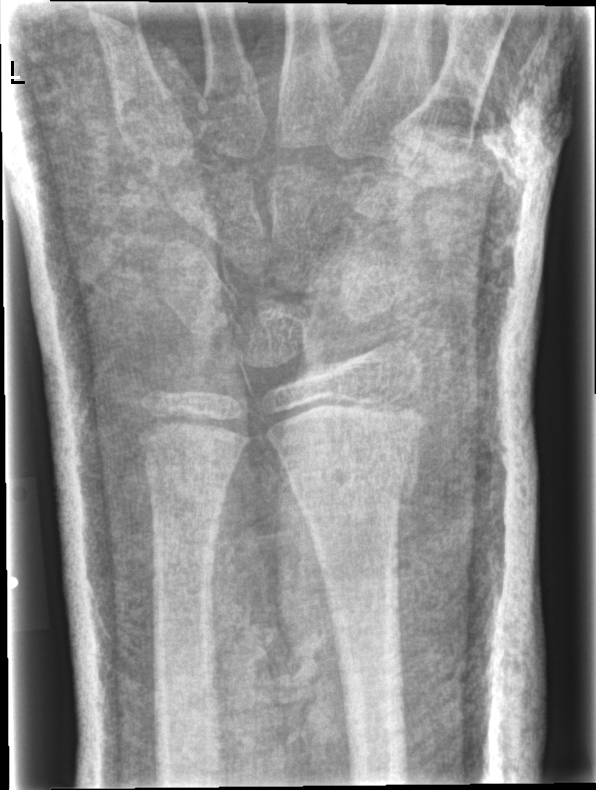

L wrist radiograph · PA projection · follow-up study · cast in situ · 596x790 —
(pixel coordinates, top-left origin, xyxy)
Q: AO code?
A: AO code 23r-M/3.1; 23u-M/2.1
Q: Locate any fractures.
A: Bone fracture — <285,444>-<417,516>